Frontal projection, Rt wrist radiograph, female, 10.7 yo, image 87.8 mm wide 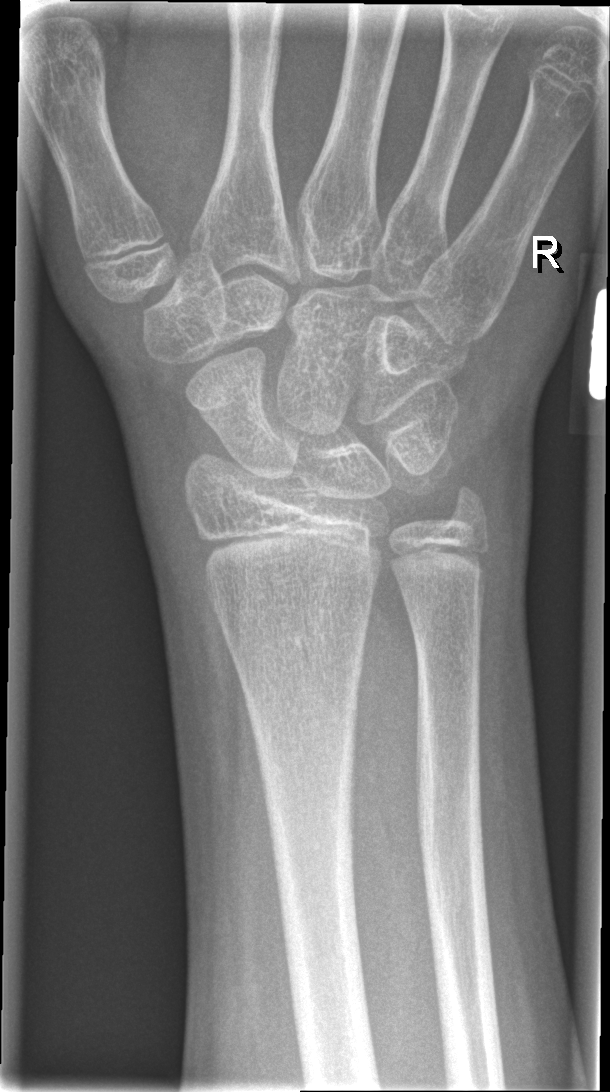

No fracture bounding box.